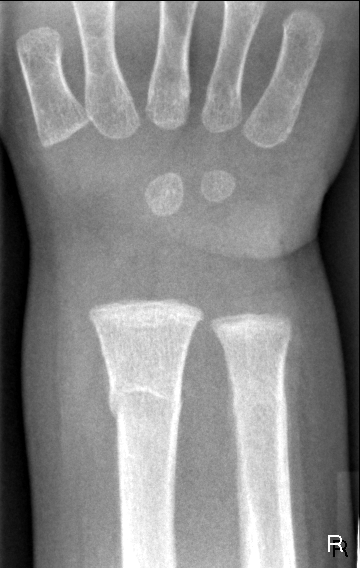 PA view | R wrist plain film | index exam | image 51.8 mm wide:
periosteal reaction = (224, 352, 242, 502) (100, 341, 113, 413)
AO/OTA = 23-M/2.1
bone fracture = (105, 376, 185, 429); (227, 376, 289, 425)